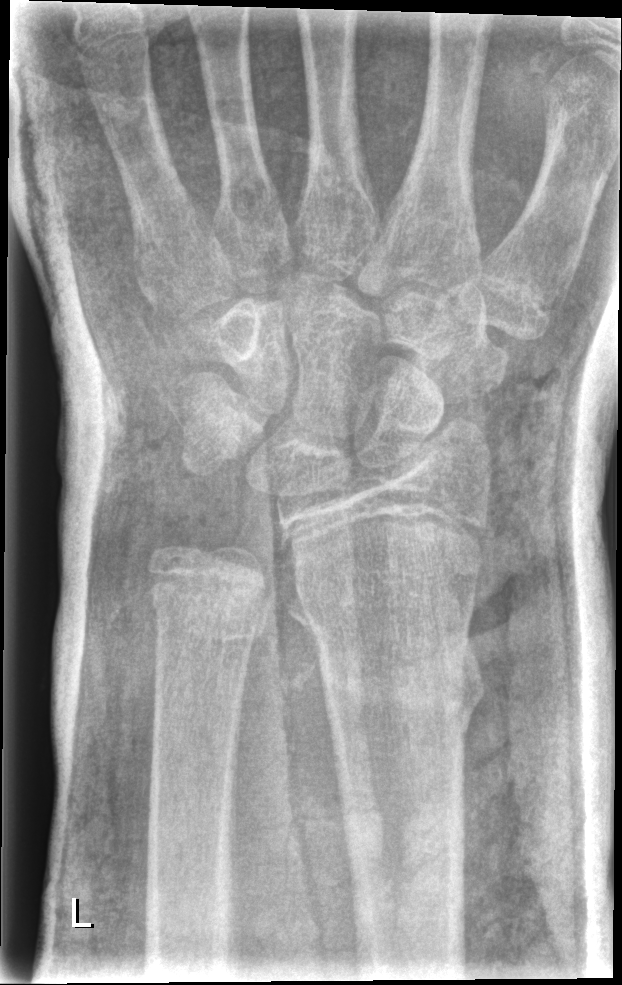
Lt wrist plain film, posteroanterior view, follow-up study, in cast, detector: Siemens, 89.6 mm image width
FINDINGS — Fracture classified AO/OTA 23r-M/2.1; 23u-E/2.1. Fracture: 286 593 487 728; 149 541 269 646.